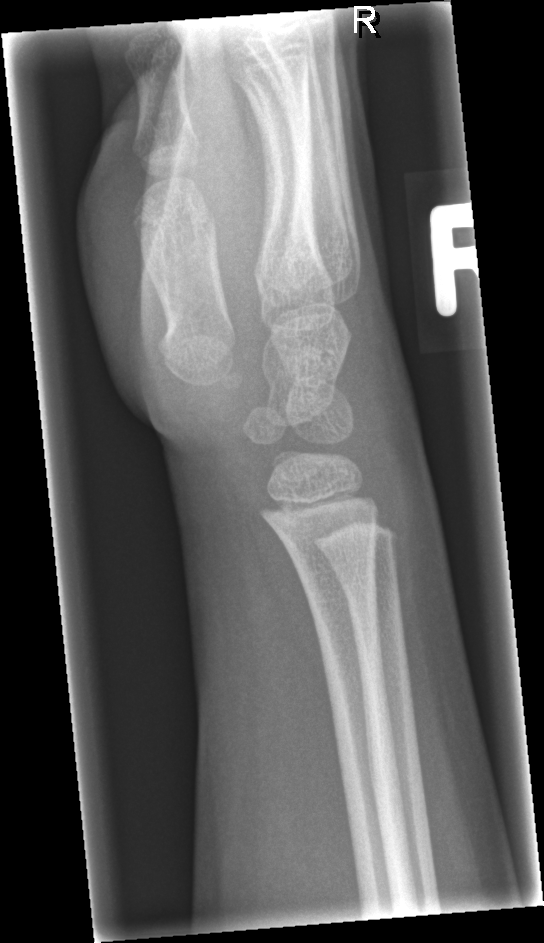

Rt wrist plain film, lateral, Siemens.
  fracture: none labeled